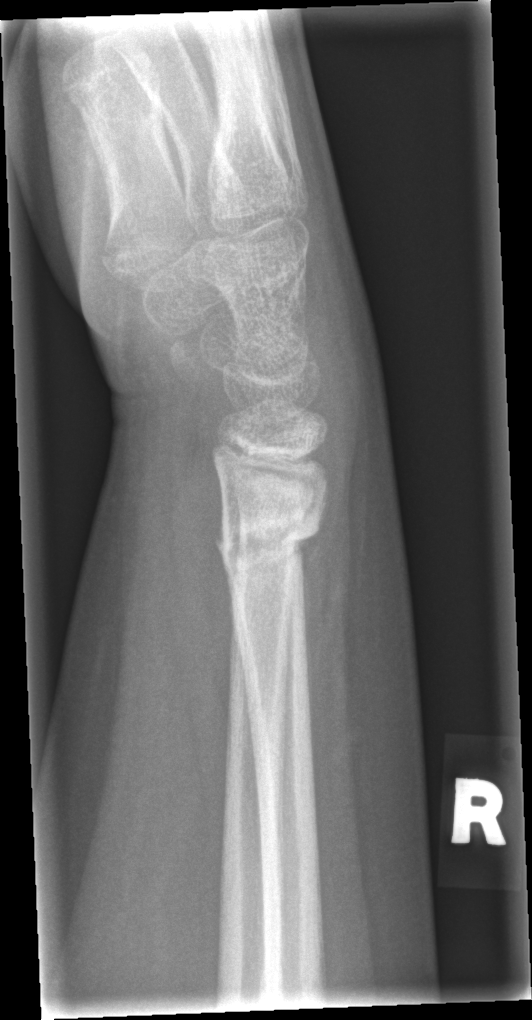 Lateral projection; right wrist pediatric wrist radiograph; subsequent exam
Q: Any fracture seen?
A: One Fx at (left=212, top=486, right=326, bottom=587)
Q: Is there osteopenia?
A: Reduced bone mineral density
Q: What is the AO/OTA classification?
A: Fracture classified AO/OTA 23r-M/3.1; 23u-M/2.1